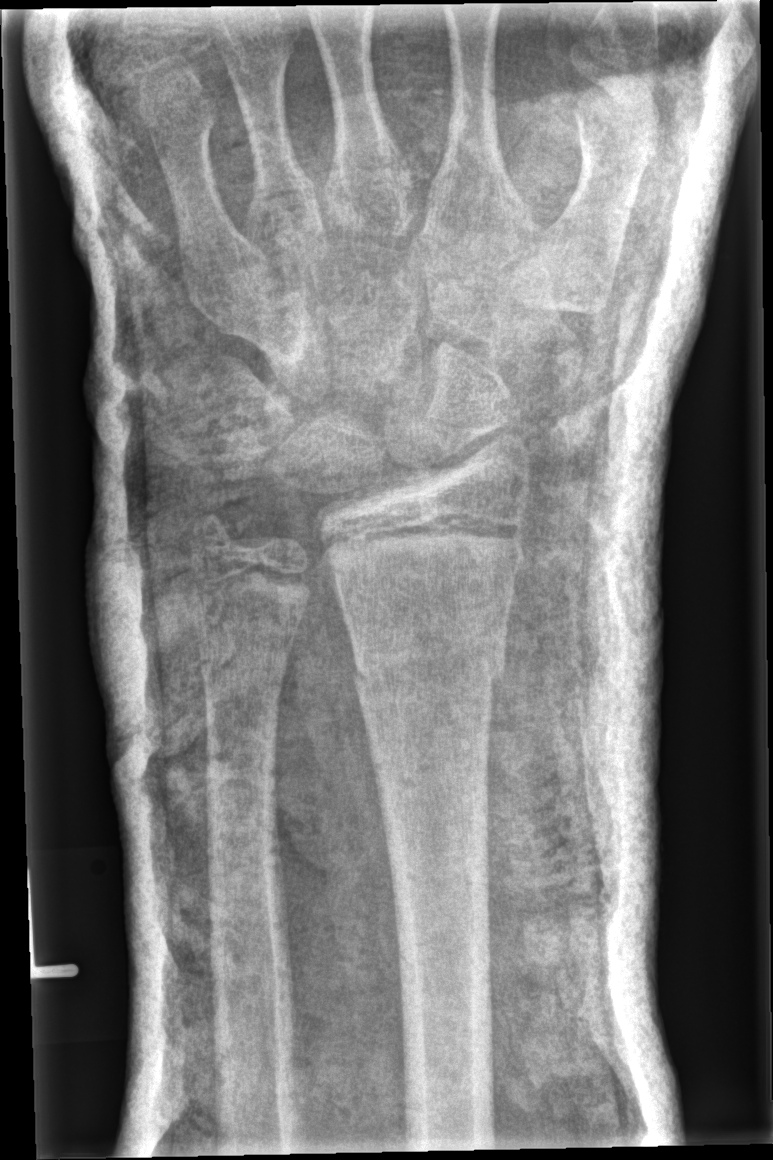

Frontal projection, left wrist X-ray, 11.9y M, image 111.3 mm wide —
- Coordinates are [x1, y1, x2, y2] in image pixels.
- Fracture: (left=349, top=607, right=511, bottom=705); (left=184, top=503, right=251, bottom=569).